Lateral; Rt wrist plain film; female, 11.7 yo; initial study: 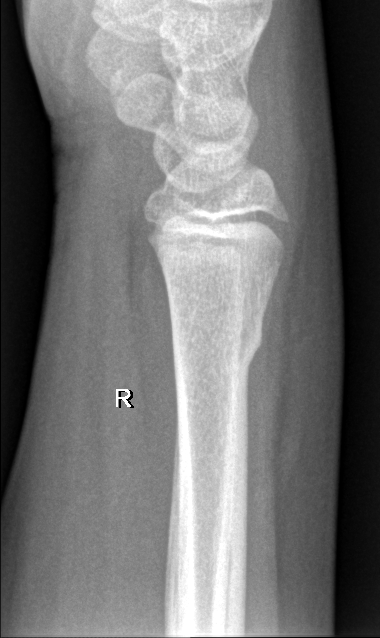
(coordinates are [x1, y1, x2, y2] in image pixels)
Q: Locate any fractures.
A: Fracture — (165, 302, 268, 376)
Q: What is the AO/OTA classification?
A: AO/OTA classification: 23r-M/2.1; 23u-E/7